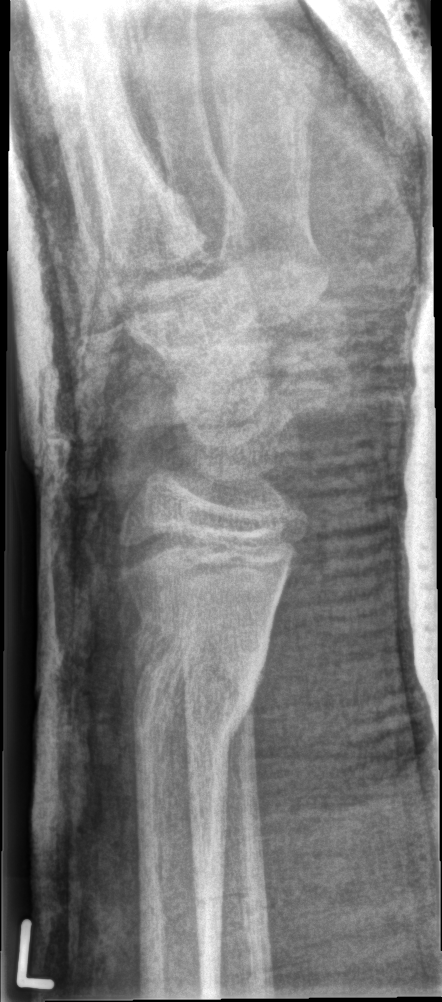
Lat projection; left wrist plain radiograph of the wrist; 14.2y M; follow-up; in cast; image size 442x1002:
  fracture: 1 @ (122, 606, 273, 753)
  ao: 23r-M/2.1